R wrist XR; PA:

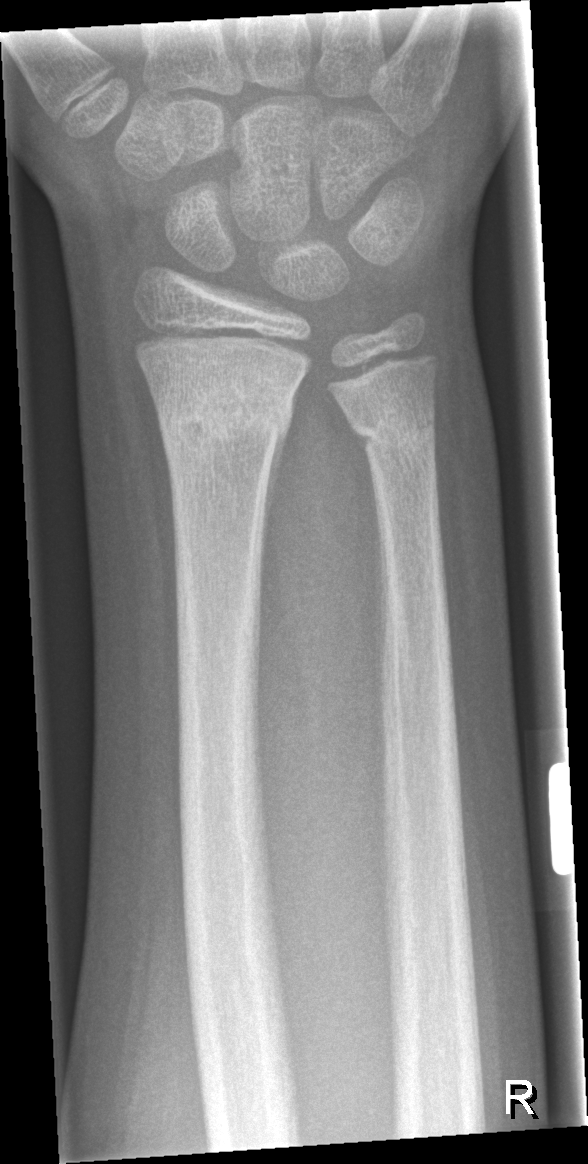

Q: What is the AO/OTA classification?
A: AO/OTA classification: 23-M/2.1
Q: Locate any fractures.
A: Fractures — (156, 394, 294, 450) (351, 406, 439, 457)
Q: Is there periosteal reaction?
A: Periosteal new bone identified at (253, 428, 289, 585)